Right wrist plain film · lateral · 7y M. 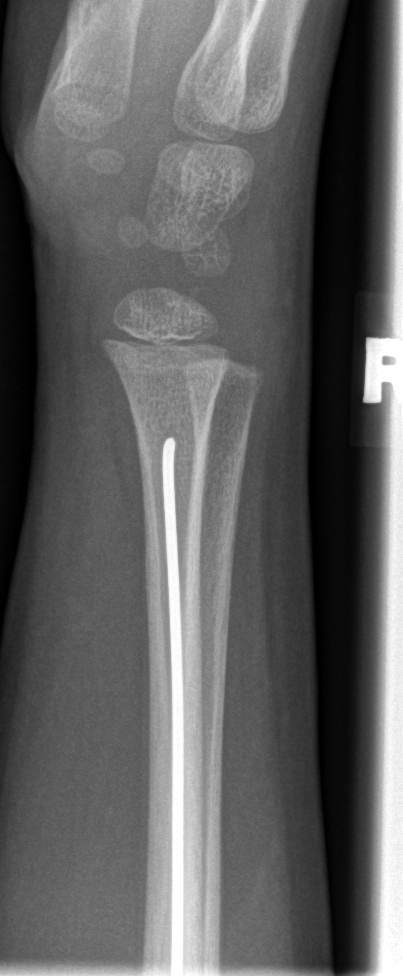

* Coordinates are [x1, y1, x2, y2] in image pixels.
* No fracture bounding box.
* Metallic hardware: [161, 434, 183, 976].